Lt wrist X-ray; lateral projection; follow-up; in cast.

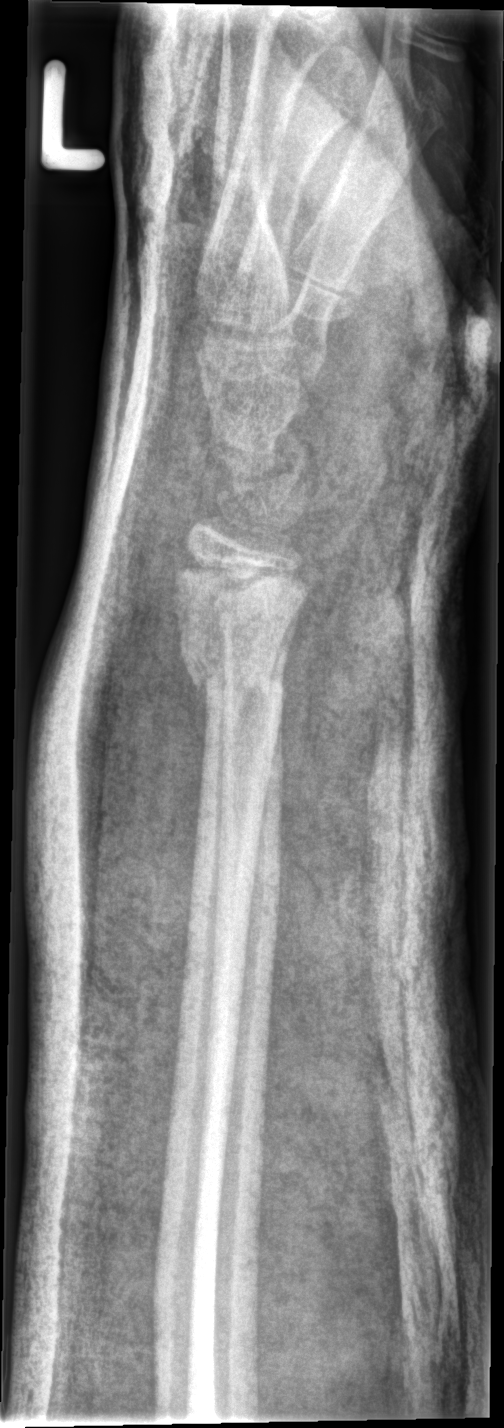
(bounding boxes in image-pixel xyxy)
Fracture = 176,635,288,708